R wrist X-ray, lateral view, 14.3-year-old male, imaged through cast, 647 by 1078 pixels —
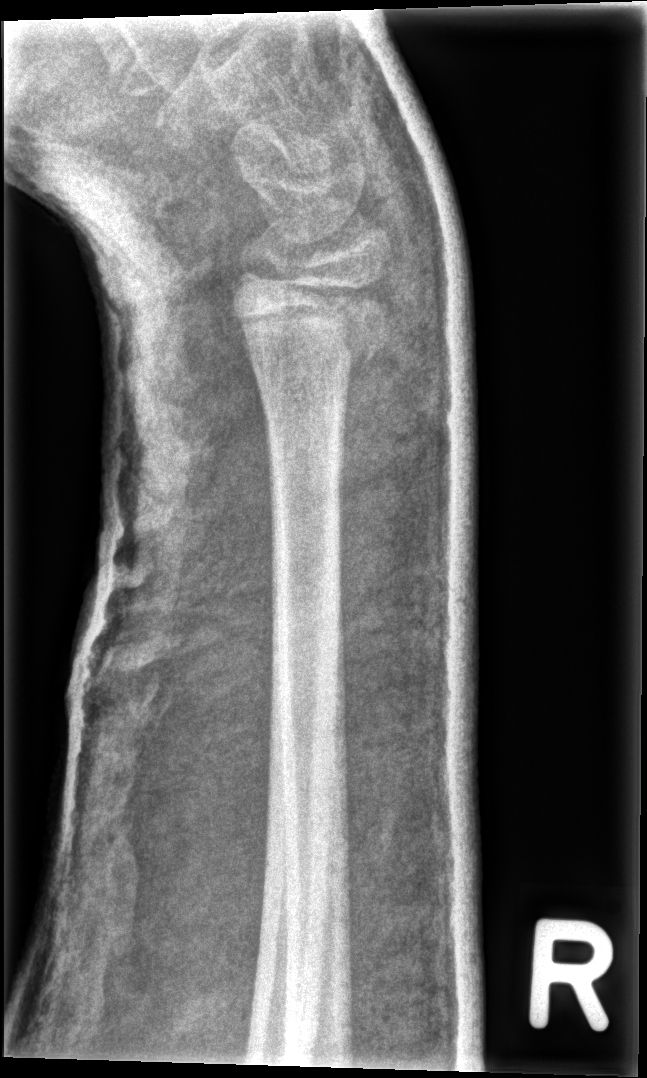
Fx — (229, 260, 397, 373).